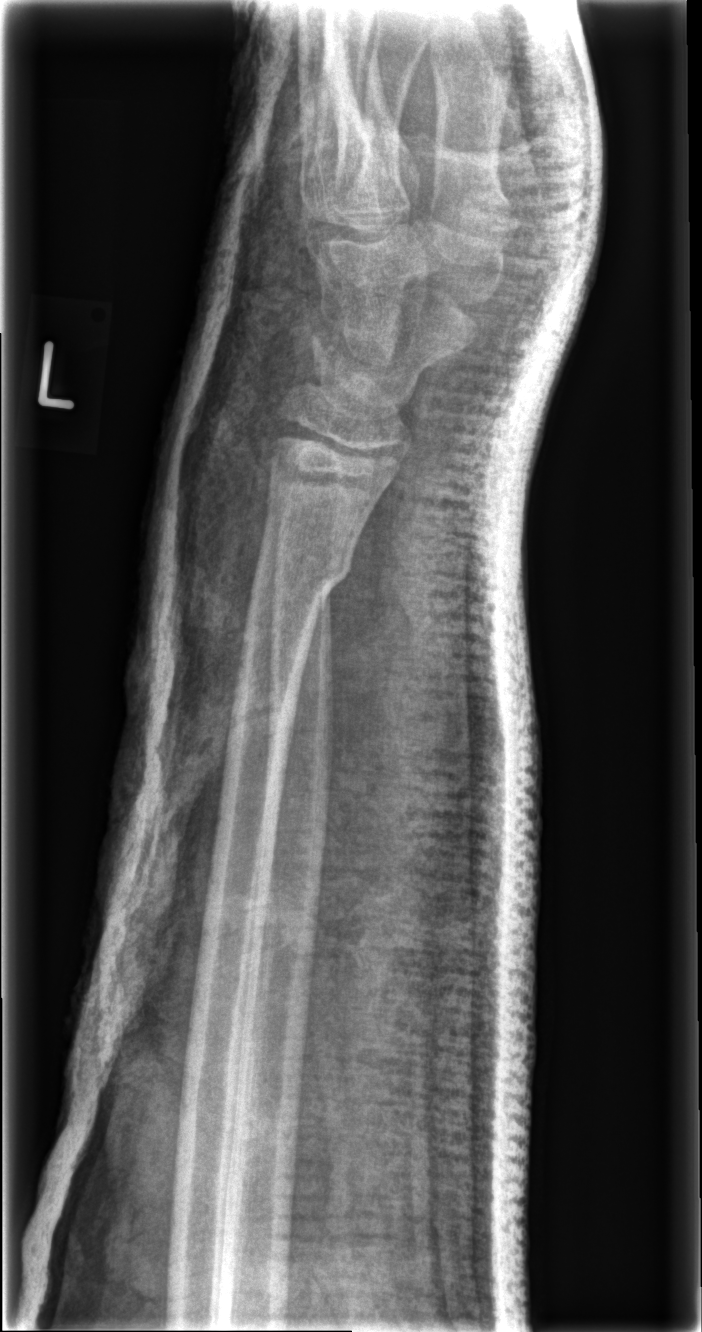

Lt pediatric wrist radiograph · lat view · 11.2y F · cast present · image width 101.1 mm · 702 by 1332 pixels
Findings: One Fx at 250 538 351 613. Fracture classified AO/OTA 23-M/2.1.